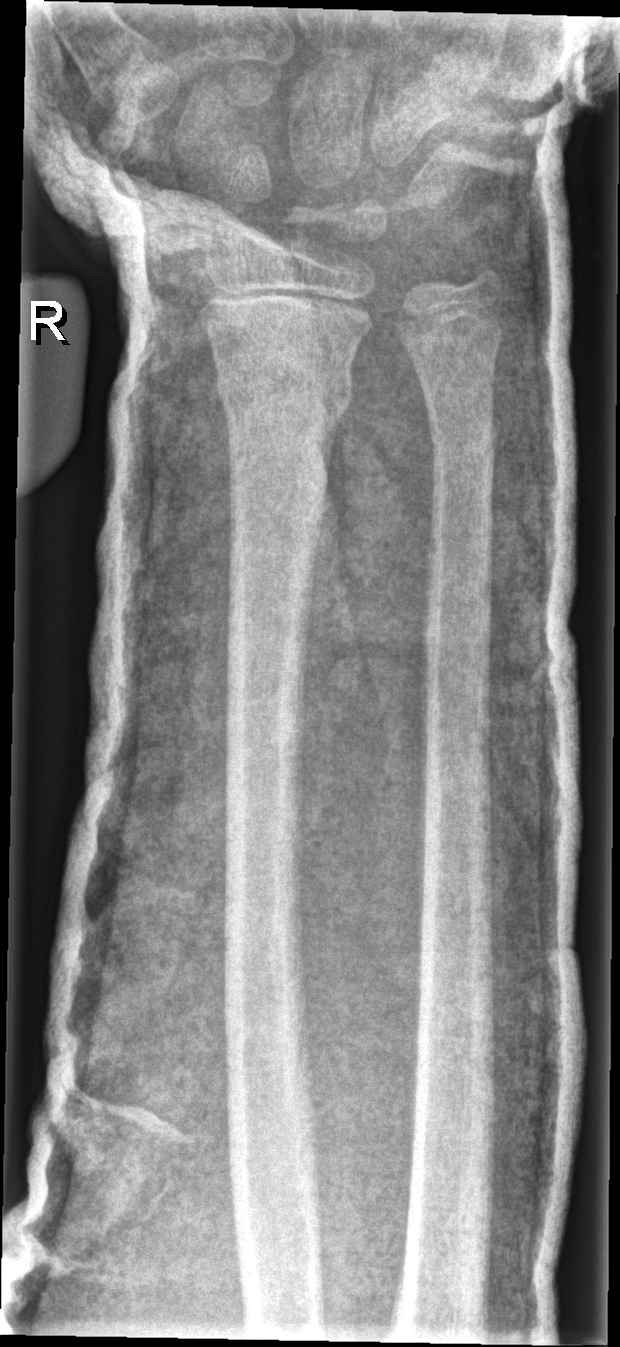
Rt pediatric wrist radiograph; PA view; age 9.9 y, male; cast in situ —
Fx: [x1=215, y1=358, x2=357, y2=428] [x1=424, y1=404, x2=499, y2=459]